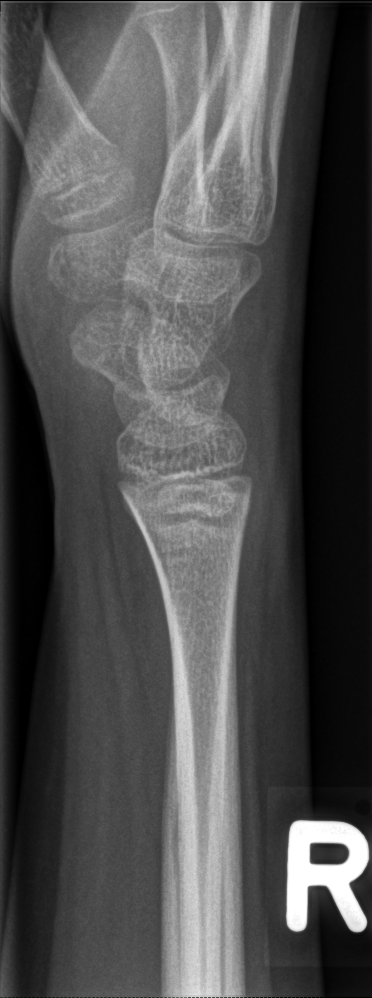 R wrist plain film | lat
No fracture bounding box.